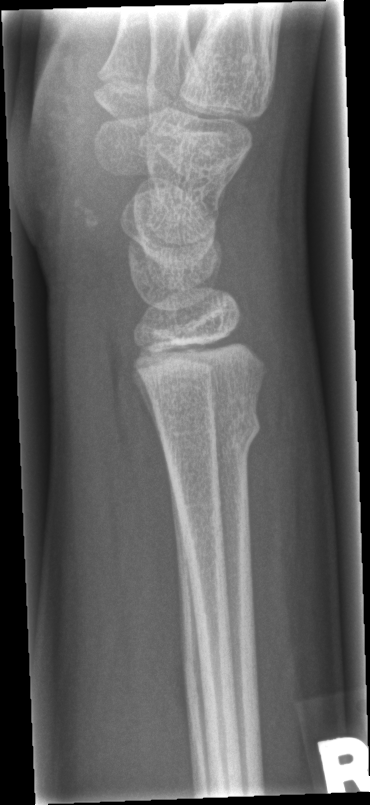 Lat | R wrist X-ray | 9.5y F
Fracture — (153, 394, 263, 459).